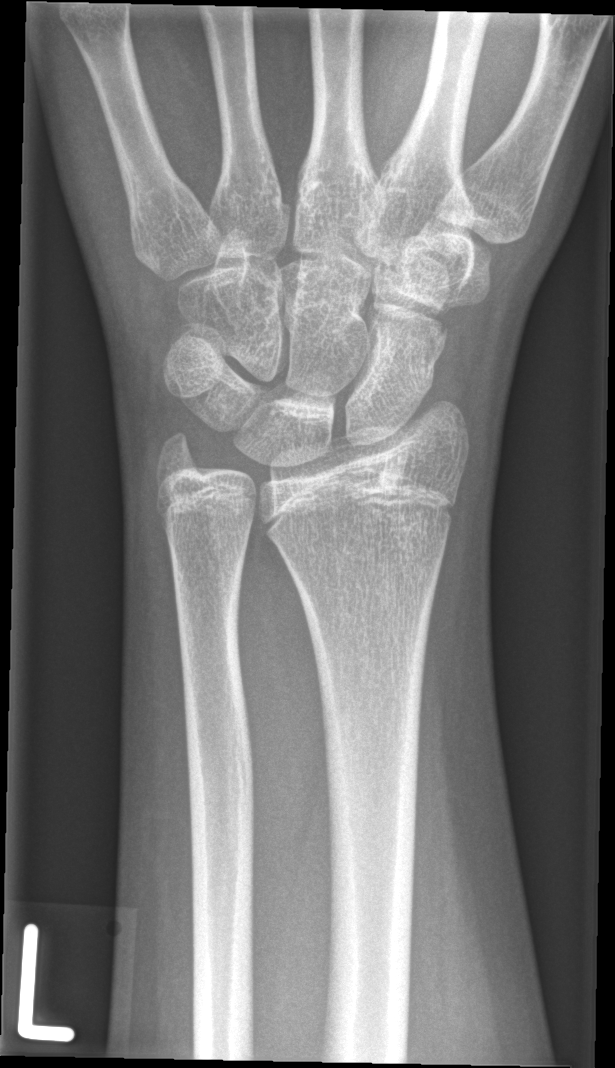
Left wrist XR, frontal view, pediatric patient (girl, age 15.3), 615 by 1068 pixels
(pixel coordinates, top-left origin, xyxy)
Bone fracture = 1 @ (402, 303, 455, 373)